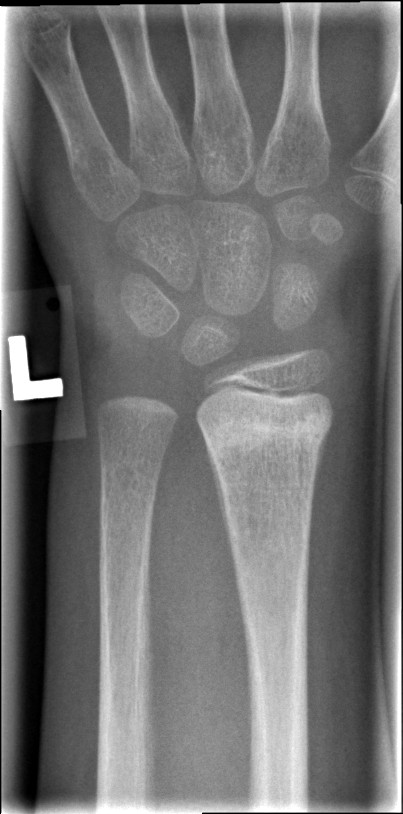

Left wrist X-ray; frontal view —
Q: Is there periosteal reaction?
A: Periosteal reaction: [205, 441, 236, 564] [310, 425, 331, 526]
Q: Is there a fracture?
A: Fx identified at [199, 401, 335, 465]
Q: What is the AO/OTA classification?
A: AO code 23r-M/2.1